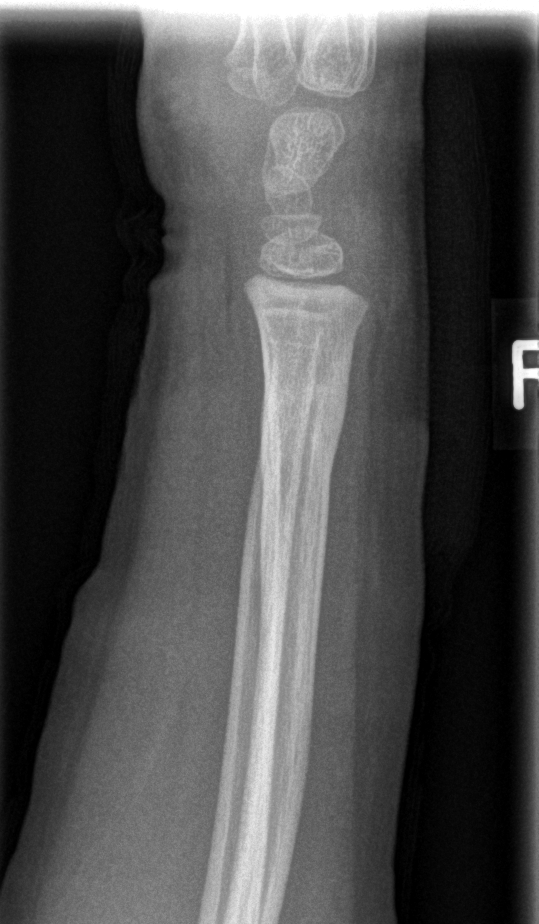

R wrist radiograph · lateral · 539x924:
(boxes as x1,y1,x2,y2 (top-left / bottom-right, pixel units))
Osteopenia = present
AO classification = 23r-M/3.1
Fx = 1 @ <257,365>-<352,469>